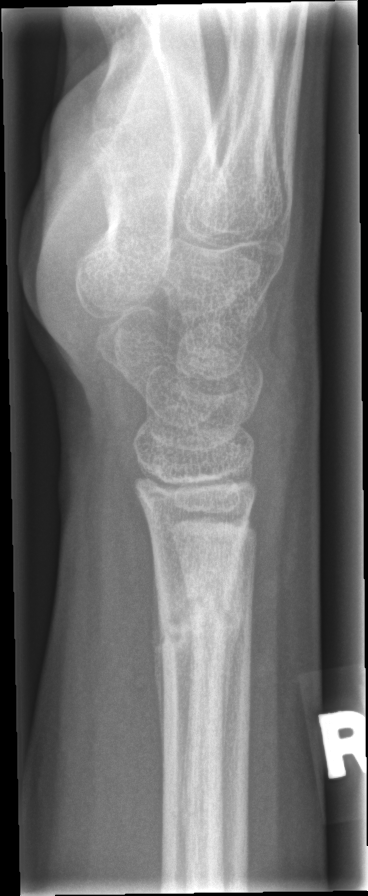 Right wrist radiograph; lat; age 8.5 y, female; detector: Siemens; 368x896
(coordinates are [x1, y1, x2, y2] in image pixels)
bone fracture = 1 @ 156,572,246,661
osteopenia = present
periosteal reaction = 1 @ 152,552,167,767
AO classification = 23-M/3.1